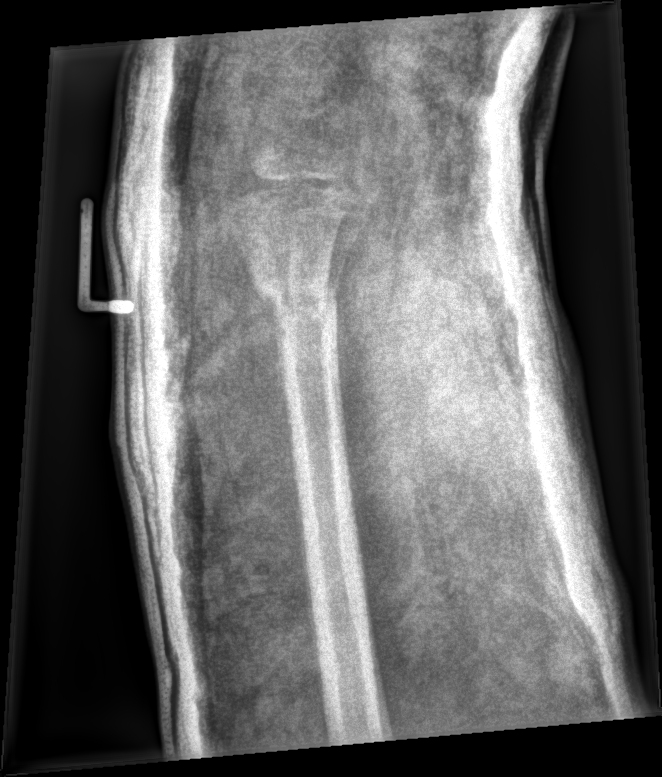 Left wrist plain film · lateral · pediatric patient (male, age 9.6) · cast in situ · image width 95.3 mm:
Bounding boxes in image-pixel xyxy. AO code 23-M/3.1. Bone fracture — (left=245, top=258, right=343, bottom=330).